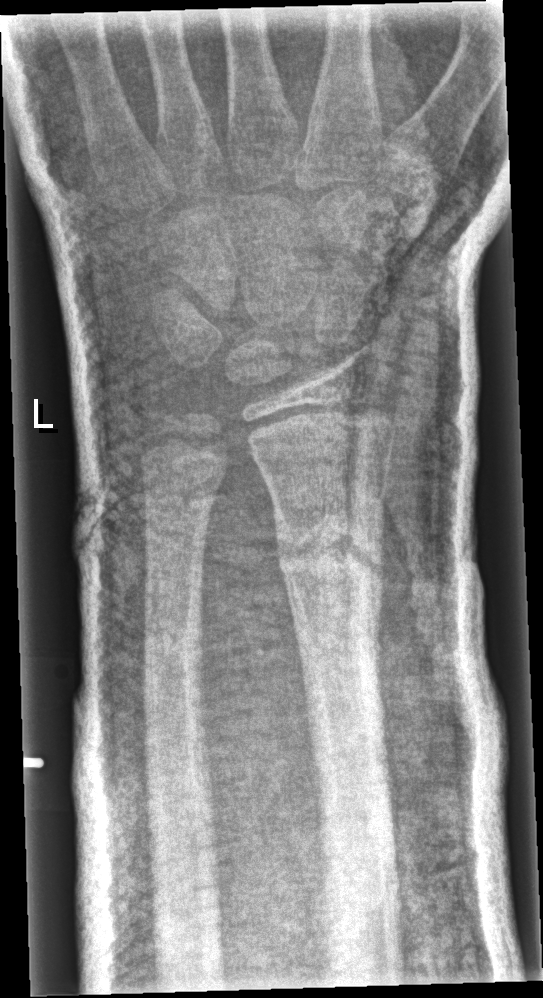 Left wrist X-ray; AP projection; age 11.8 y, boy; image 78.2 mm wide.
- Fracture identified at 275,502,388,616
  138,610,210,682.
- AO/OTA classification: 23r-M/3.1; 23u-M/2.1.